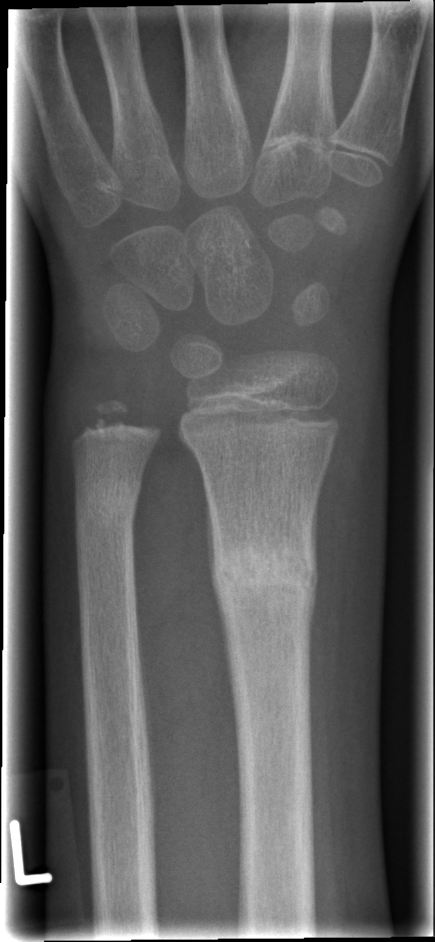
PA projection, Lt plain radiograph of the wrist:
FINDINGS — (pixel coordinates, top-left origin, xyxy) Periosteal thickening — [x1=204, y1=483, x2=222, y2=632]. Fx: [x1=207, y1=527, x2=322, y2=613], [x1=72, y1=476, x2=146, y2=528]. Reduced bone mineral density. AO code 23-M/2.1.